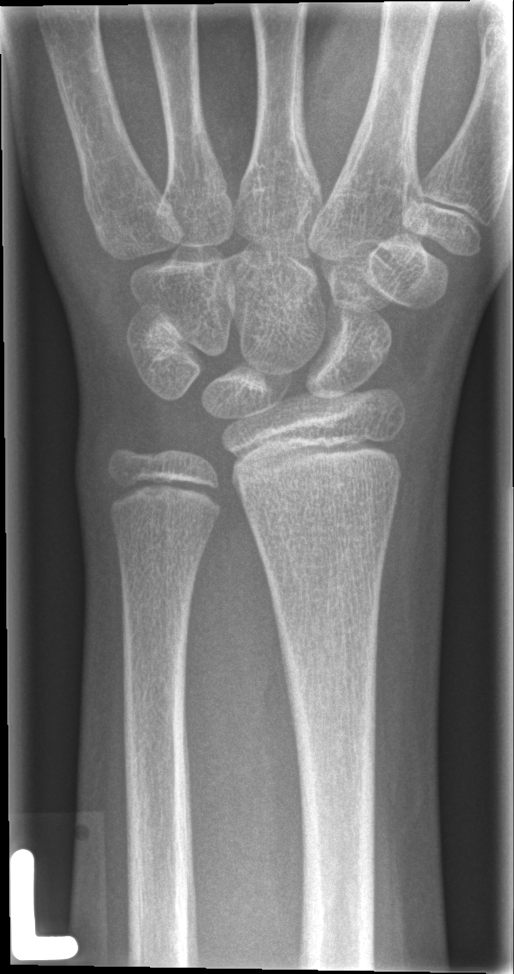

L wrist X-ray; PA view; 11.2y F; initial study; 514 x 974 px:
{"fracture": "none labeled"}